Rt pediatric wrist radiograph; PA/AP; presentation radiograph; acquired on Siemens; image size 548x978:
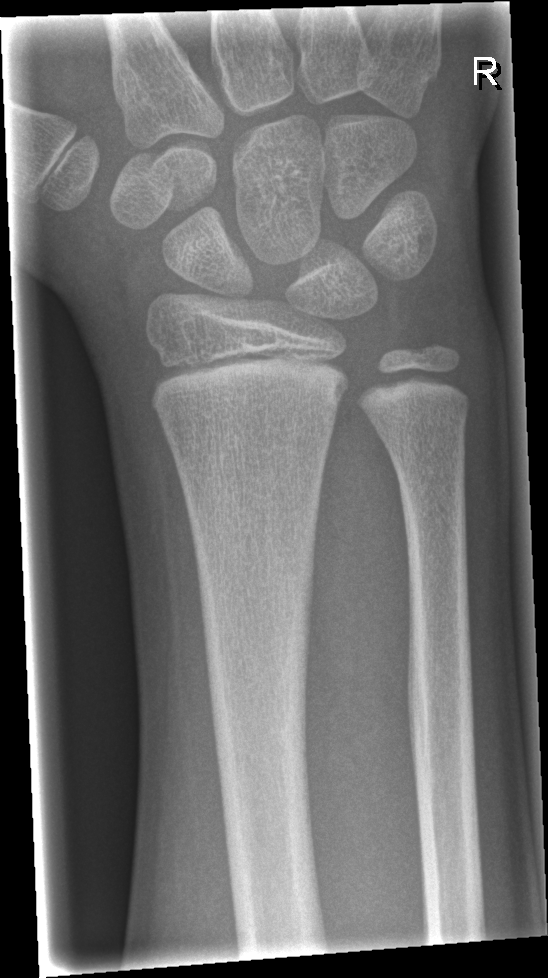 Fracture: none labeled